Posteroanterior | left wrist pediatric wrist radiograph | acquired on Siemens —

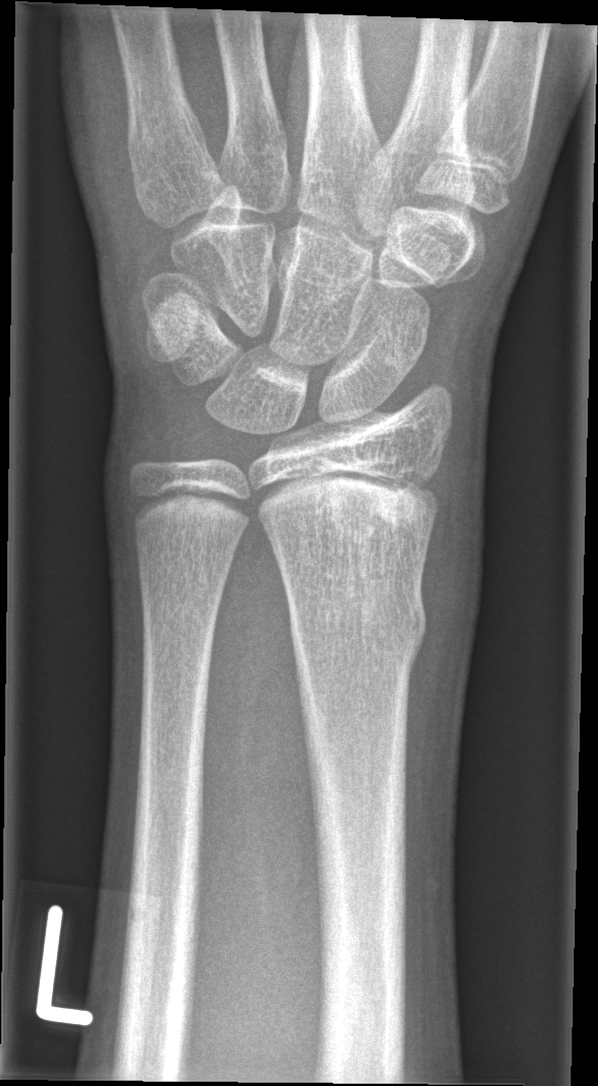

Pixel coordinates, top-left origin, xyxy.
One bone fracture at 287 577 434 668.
Bone anomaly — 317 468 441 543.
Fracture classified AO/OTA 23r-M/2.1.